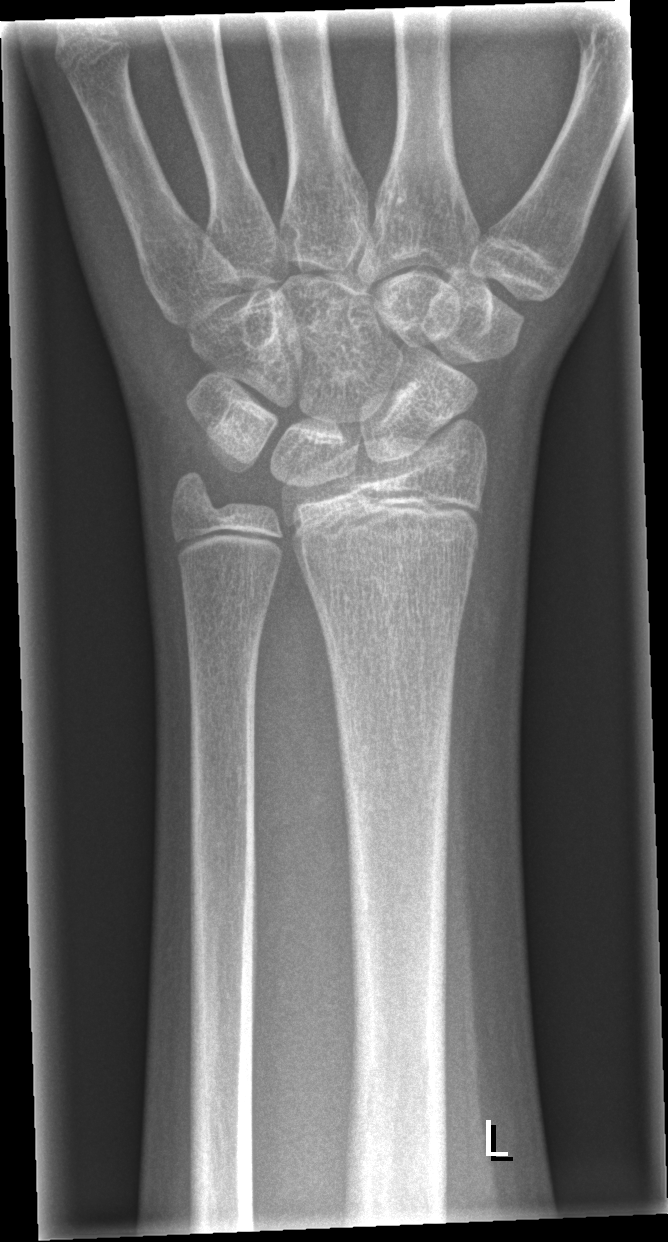

PA | left wrist X-ray | 12.3-year-old female | image width 96.2 mm.
FINDINGS: No fracture labeled.